L plain radiograph of the wrist | lateral view | pediatric patient (male, age 11.4).
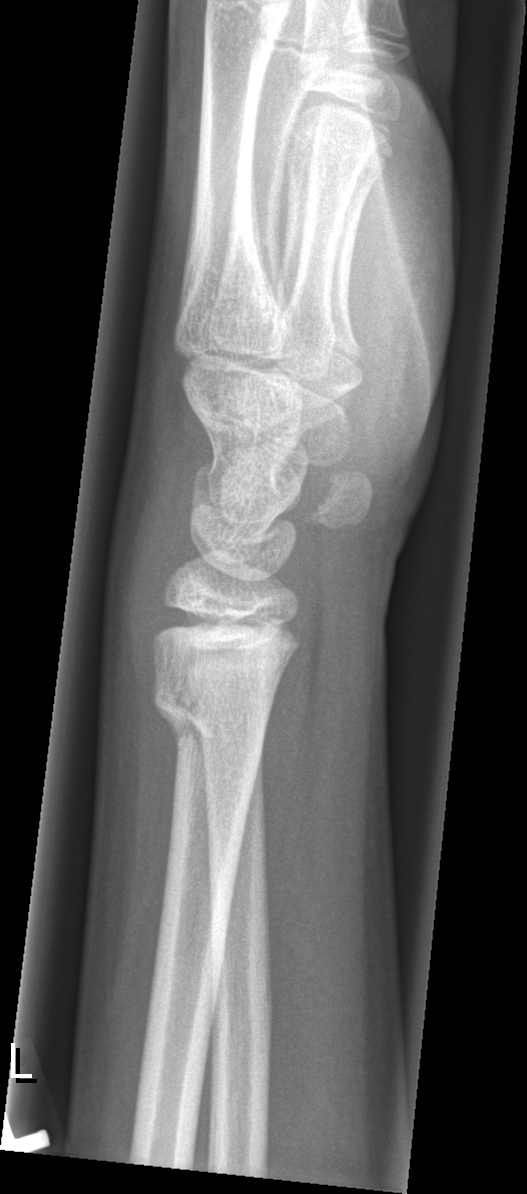
One soft-tissue swelling at bbox(103, 395, 199, 696). Bone fracture — bbox(150, 670, 276, 758). AO code 23r-M/2.1; 23u-E/7.